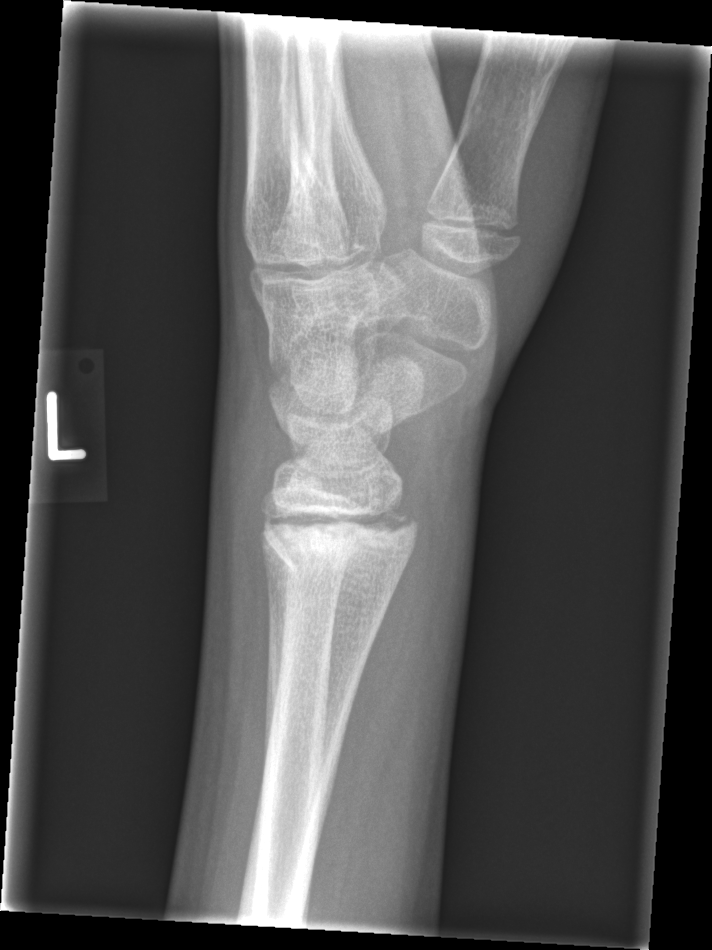
Lt wrist X-ray · lateral · age 12.2 y, female · image width 102.5 mm.
Findings: (pixel coordinates, top-left origin, xyxy) AO/OTA classification: 23r-E/2.1; 23u-E/7. Fx — (left=256, top=505, right=423, bottom=581). Periosteal new bone — (left=260, top=532, right=292, bottom=798).